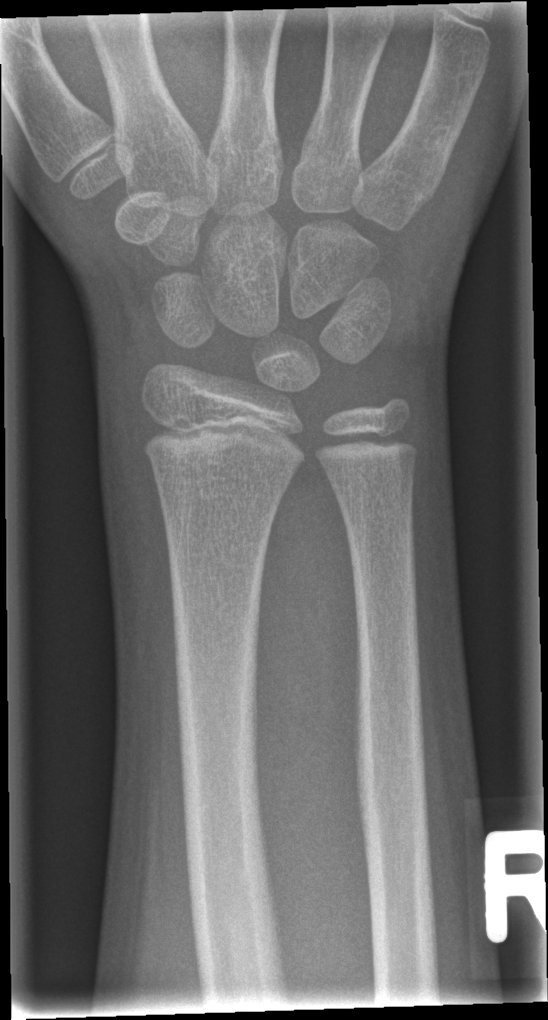
Frontal view · right pediatric wrist radiograph · acquired on Siemens:
- No fracture labeled.